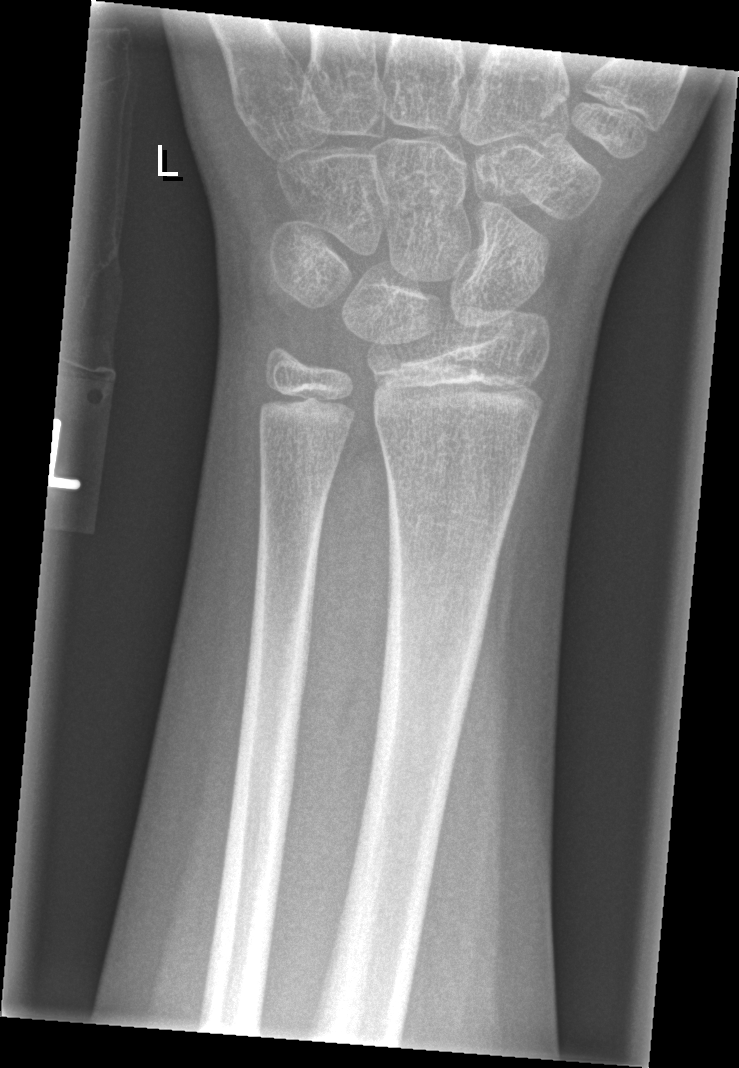 Left wrist pediatric wrist radiograph; PA/AP:
• Fx: none.